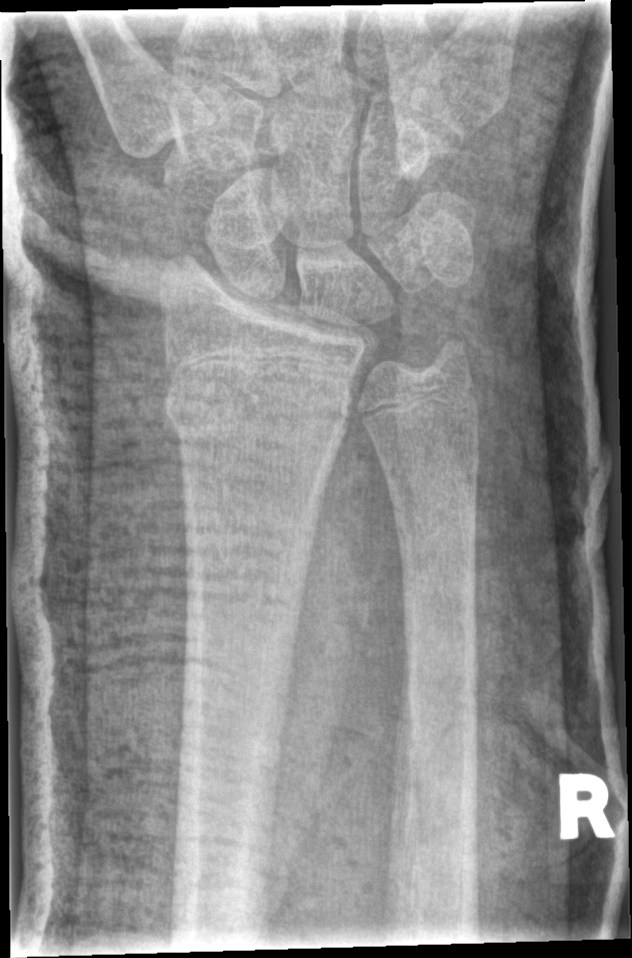 Posteroanterior, Rt wrist X-ray, 632 by 958 pixels
FINDINGS: Bone fracture: 159 361 356 451
  419 323 477 379.